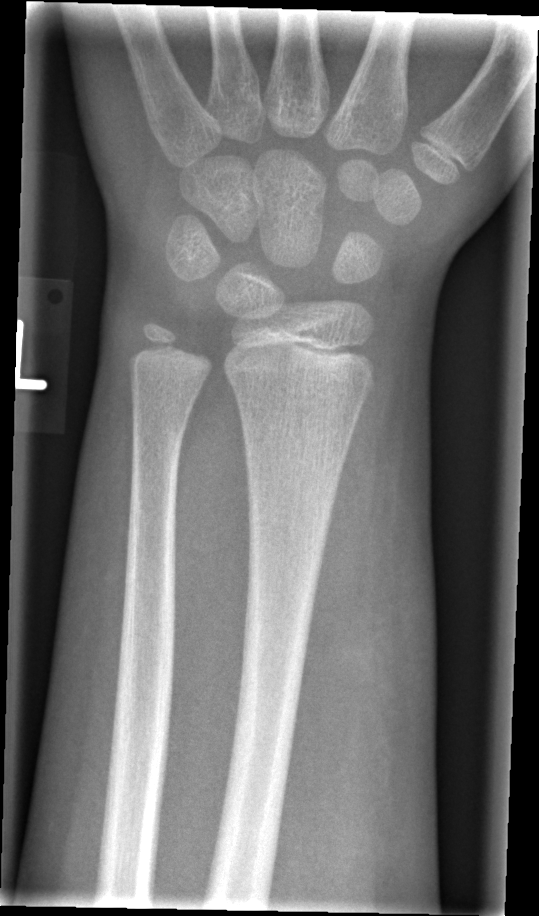
Lt wrist radiograph, AP, 7.4-year-old female —
Fracture: none labeled